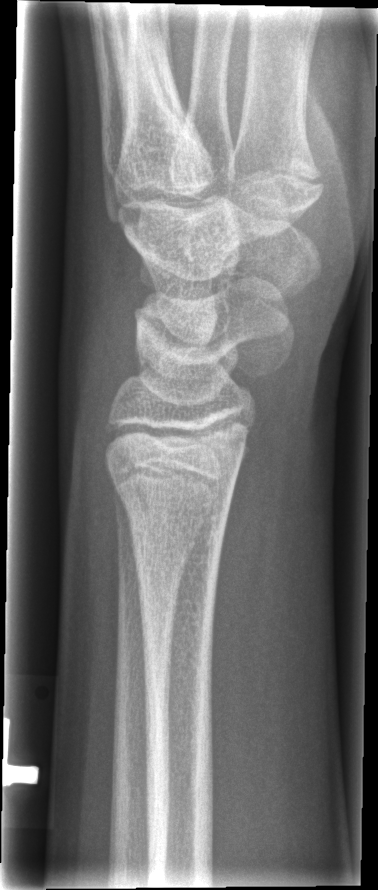 Left wrist plain film, lat projection, index exam
fracture: [x1=103, y1=460, x2=237, y2=551]